Lat · L wrist XR · age 9.3 y, boy · detector: Siemens · 436 x 1324 px — 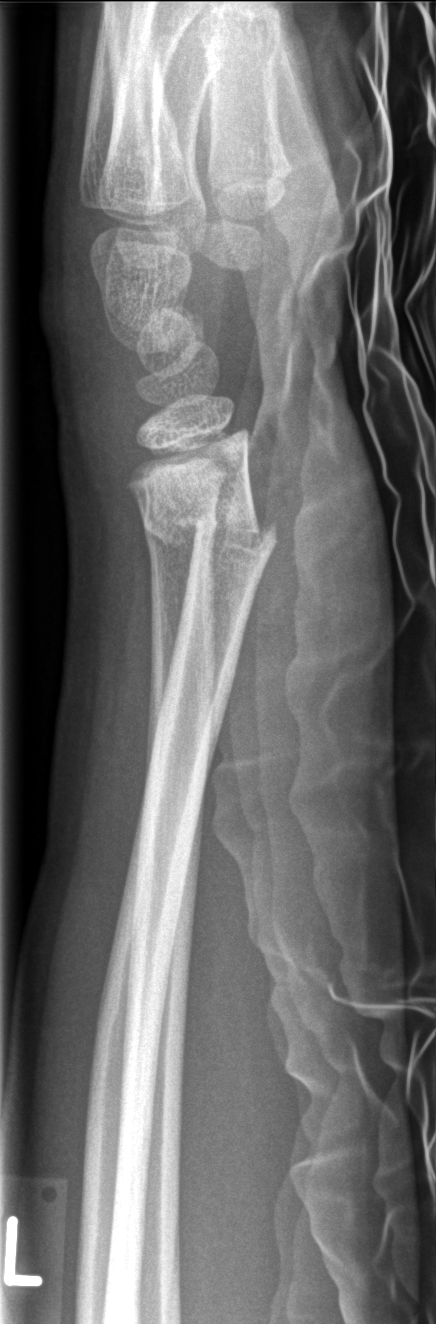
{"fracture": "1 @ [138, 487, 281, 573]"}